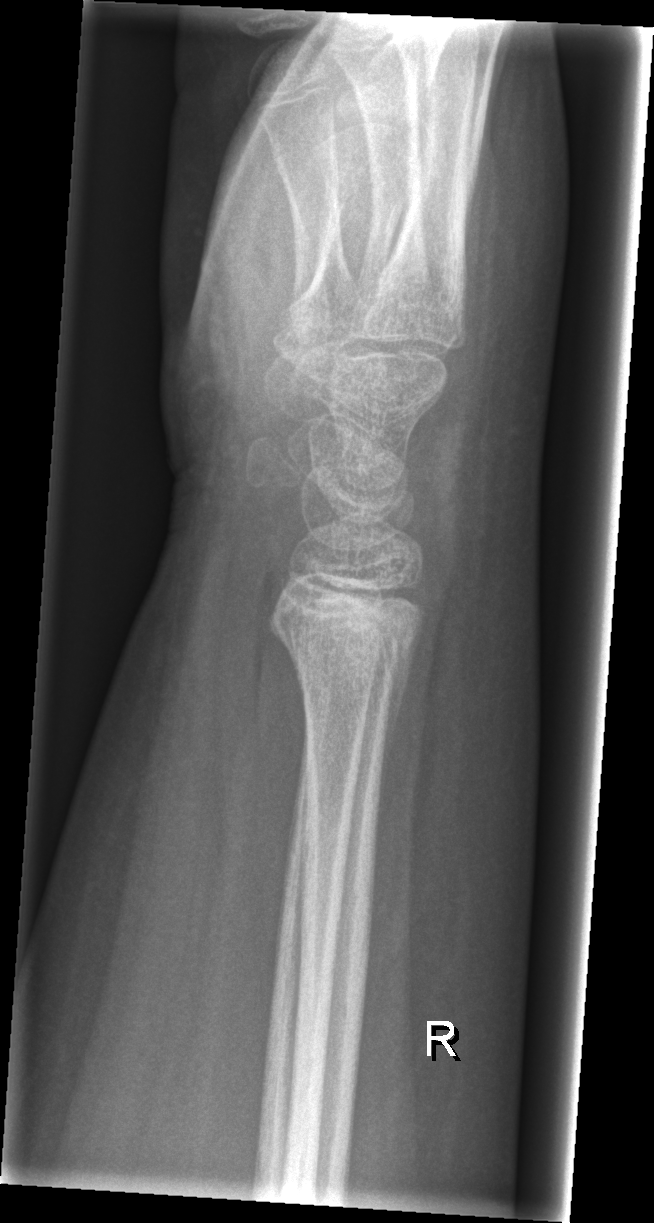 Lat view, right wrist XR, image 94.2 mm wide.
FINDINGS — Fracture classified AO/OTA 23r-E/2.1. Reduced bone mineral density. Periosteal new bone identified at [375, 638, 417, 793]. One fracture at [266, 572, 427, 673].